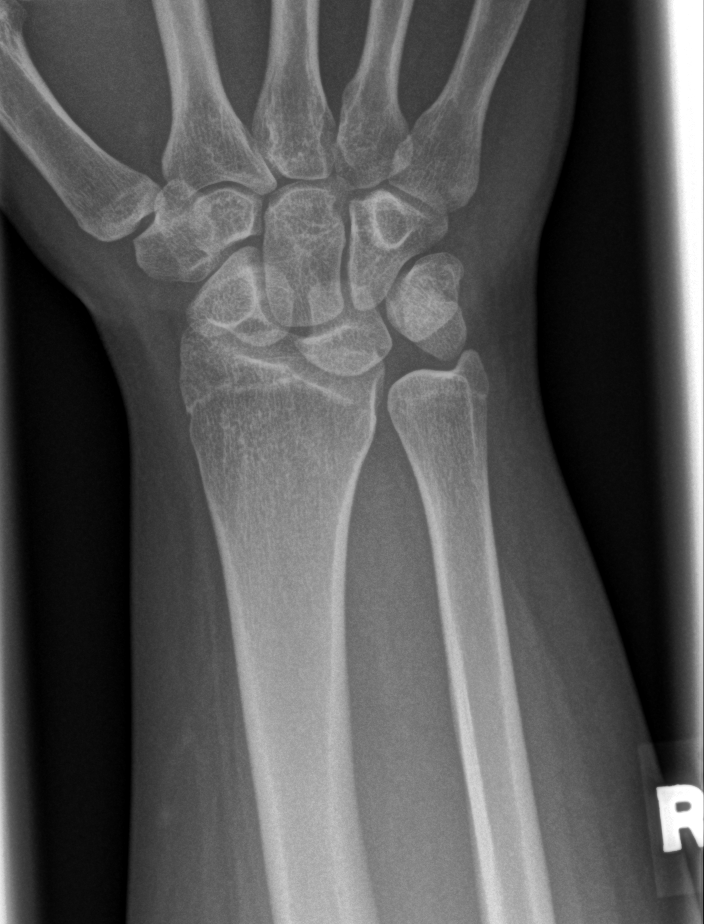

Right plain radiograph of the wrist | PA | girl, 17 yo | follow-up | 704 x 924 px
- Bone anomaly: bbox(164, 320, 293, 530).
- Fx: none.